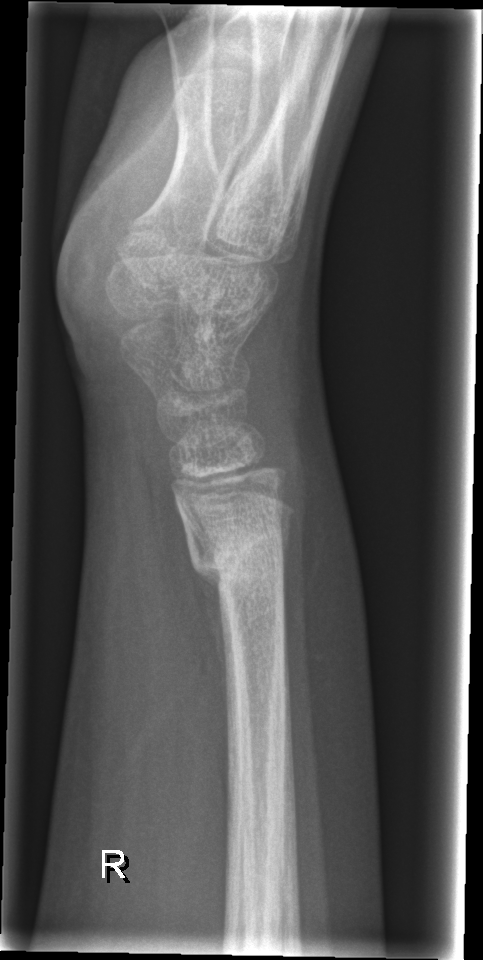 Right wrist radiograph; lateral projection; pediatric patient (female, age 7.4)
Findings: (coordinates are [x1, y1, x2, y2] in image pixels) One Fx at bbox(181, 519, 294, 594). Periosteal new bone — bbox(193, 563, 230, 736).